Lat; left wrist X-ray; follow-up; cast in situ:

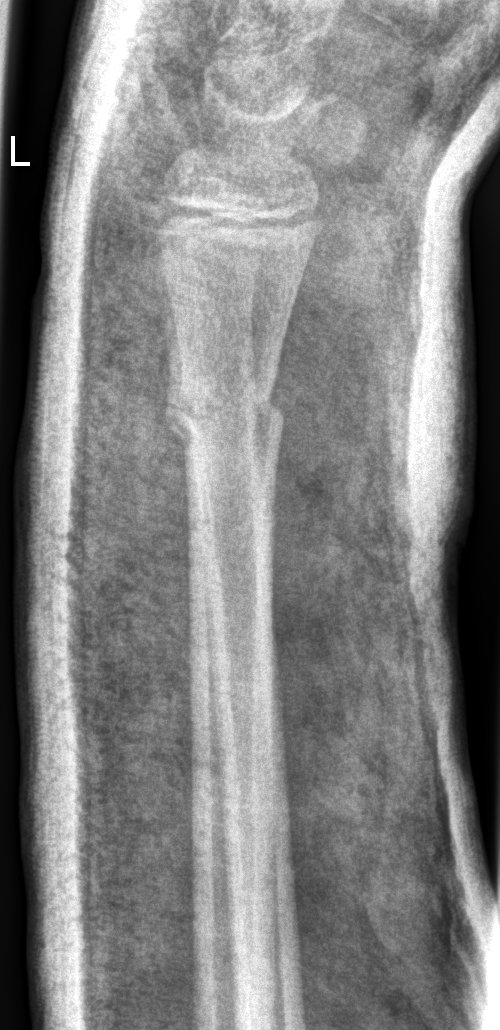 Bounding boxes in image-pixel xyxy. AO/OTA classification: 23-M/3.1. Fx identified at (left=160, top=366, right=287, bottom=469).